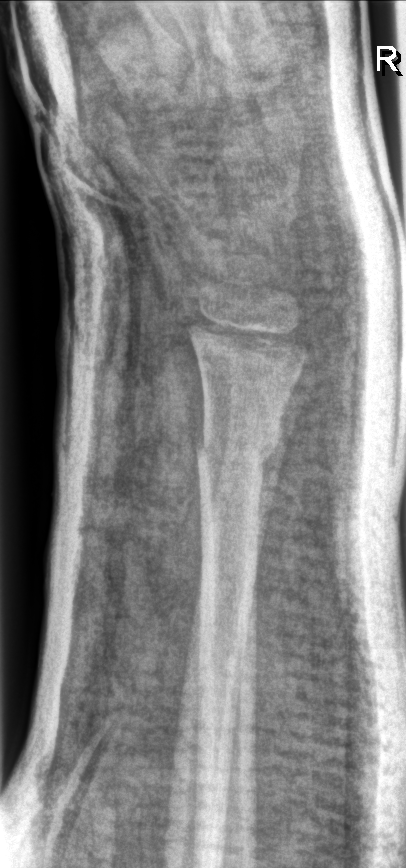 Right wrist plain film, lat view, male, 8.9 yo, in cast.
(boxes as x1,y1,x2,y2 (top-left / bottom-right, pixel units))
Fx: 1 @ 190,403,288,480
AO/OTA: 23r-M/3.1